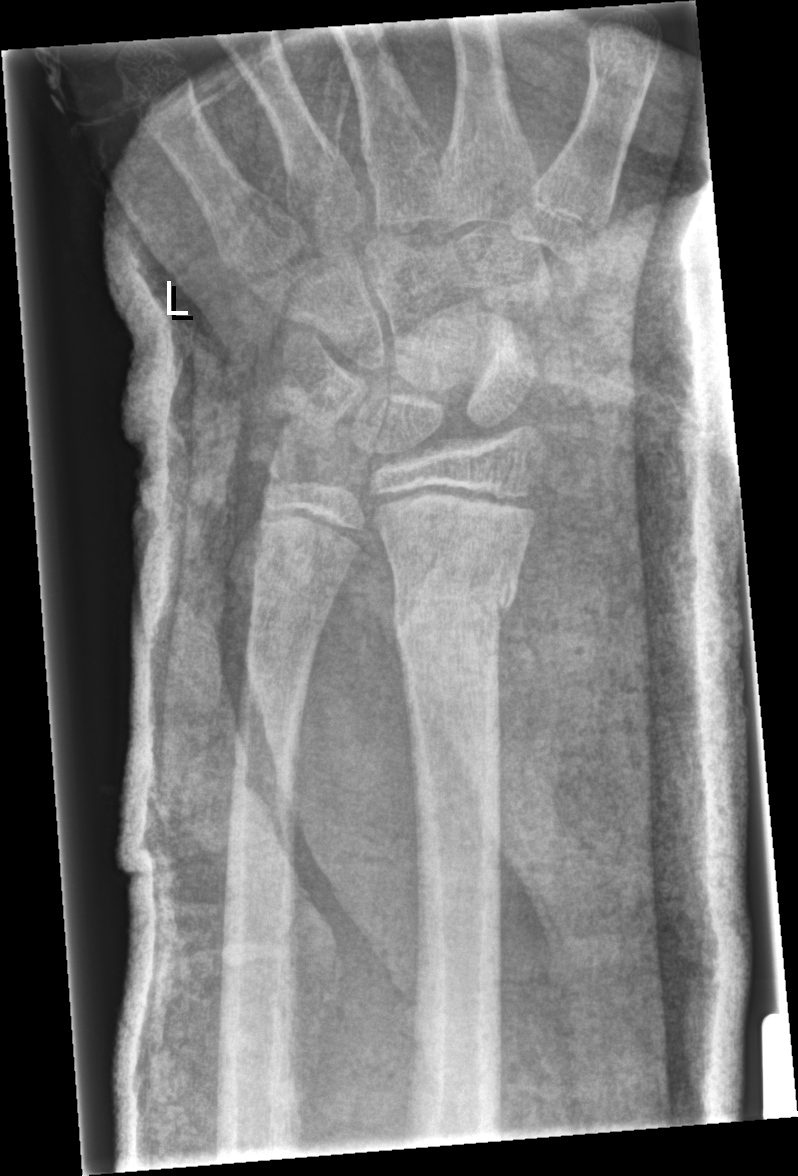

PA view; Lt plain radiograph of the wrist; 10.1y M; cast in situ; 798 by 1176 pixels —
Findings: AO/OTA classification: 23r-M/3.1; 23u-E/7. Two bone fractures at [387, 552, 525, 651]; [247, 438, 300, 496].